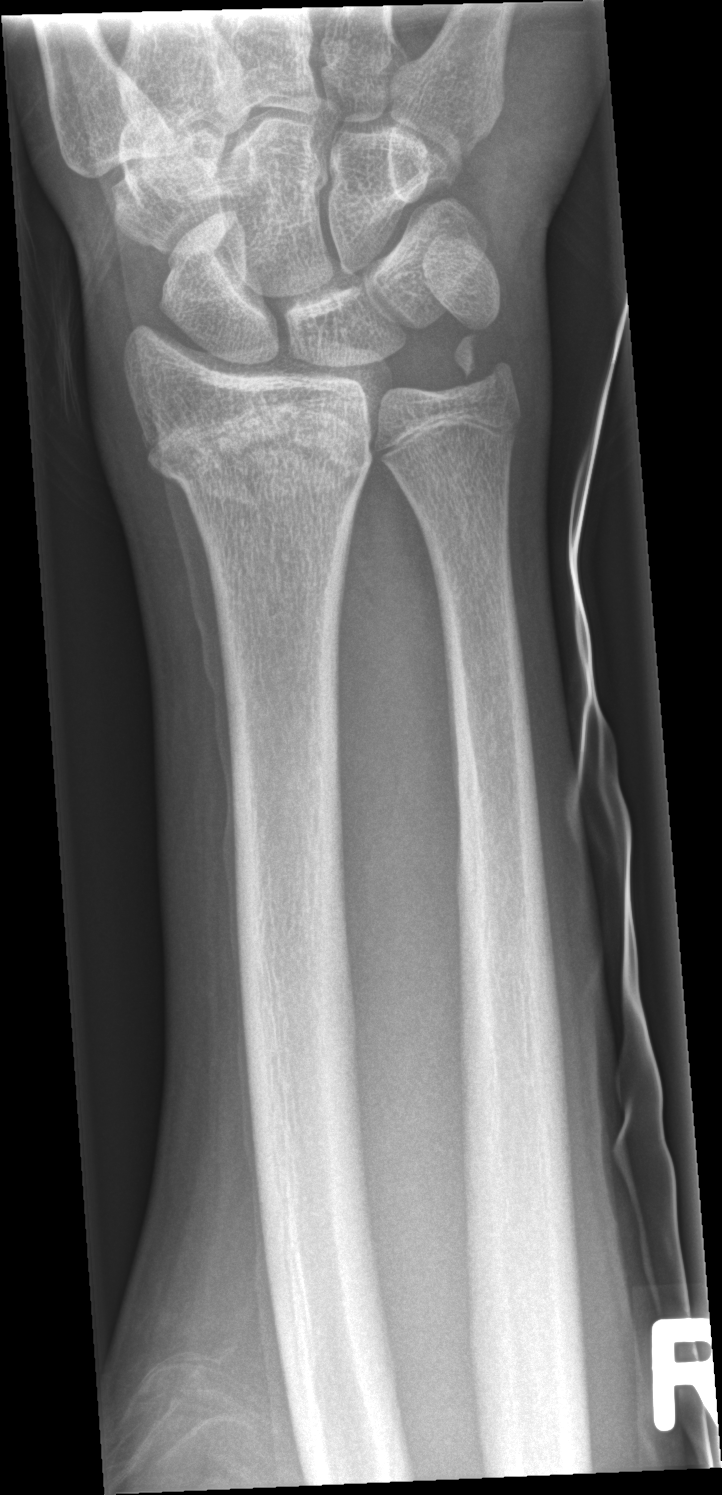 PA/AP · R pediatric wrist radiograph · presentation radiograph · 722x1495.
  fracture: 2 @ (139, 394, 380, 511); (450, 330, 519, 403)